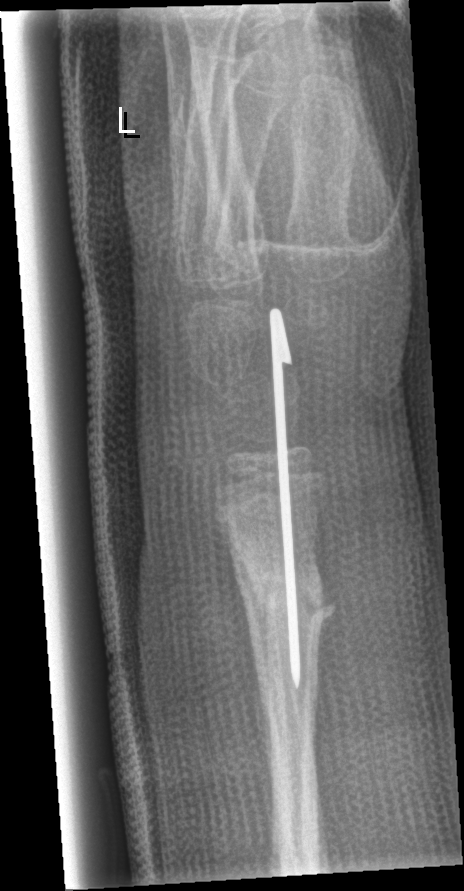

L pediatric wrist radiograph | lat view | age 6 y, female | subsequent exam | cast present | detector: Siemens —
Findings: (pixel coordinates, top-left origin, xyxy) Metal: 269,308,301,699. Fx identified at 240,547,341,646. Fracture classified AO/OTA 23r-M/3.1; 23u-M/2.1.